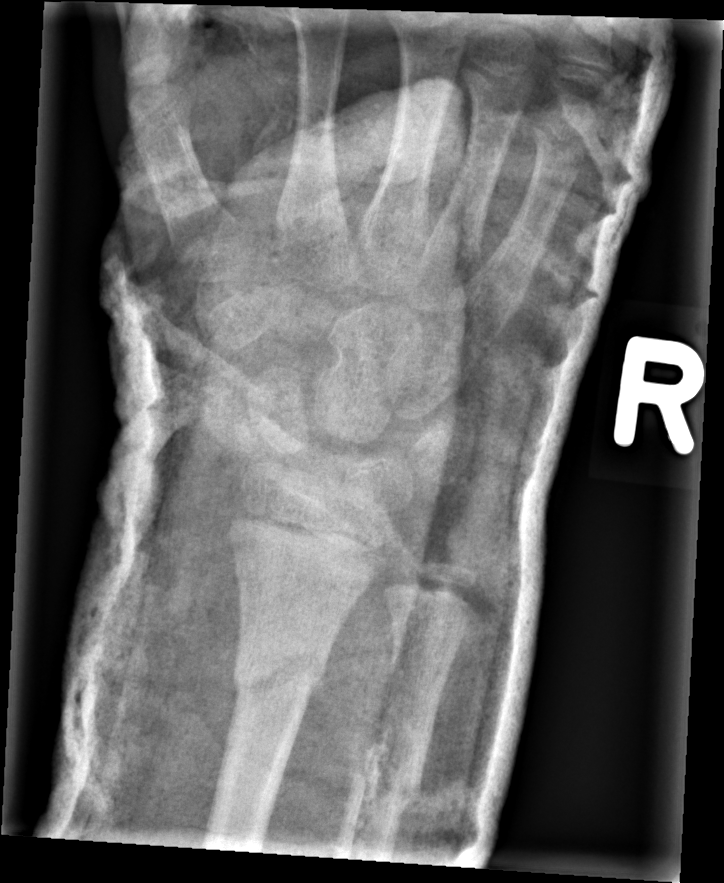
Frontal; right wrist X-ray; follow-up; acquired on Siemens; image width 104.3 mm; image size 724x883
FINDINGS — (coordinates are [x1, y1, x2, y2] in image pixels) AO/OTA classification: 23-M/3.1. Bone fractures — (left=229, top=631, right=330, bottom=710) (left=348, top=746, right=429, bottom=825).